Right wrist radiograph | lat projection
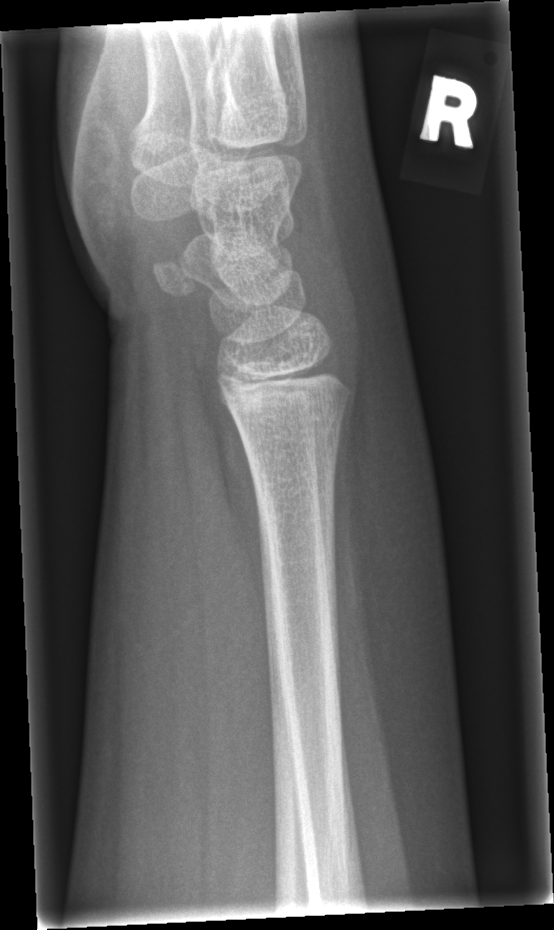 No fracture labeled.